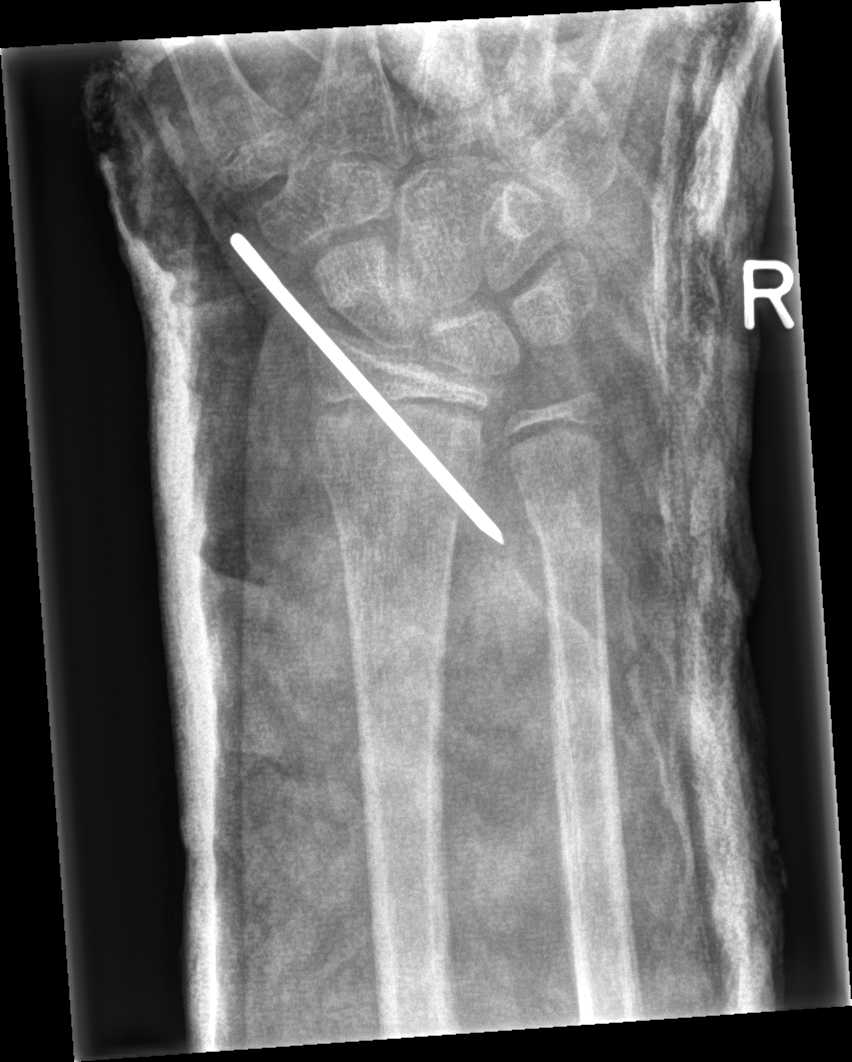

Right pediatric wrist radiograph | AP view | age 10.3 y, female | subsequent exam | cast in situ
FINDINGS: (pixel coordinates, top-left origin, xyxy) Metal: bbox(227, 227, 507, 548). AO code 23-E/2.1; 23u-M/2.1. Two bone fractures at bbox(301, 396, 493, 506), bbox(523, 492, 608, 558).